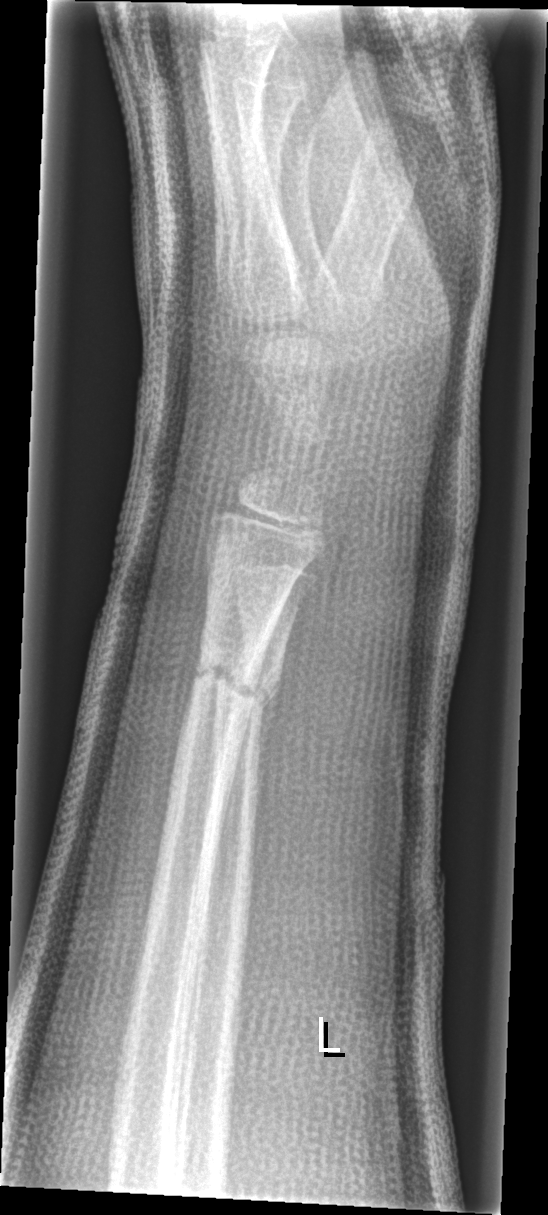 Lateral, Lt wrist radiograph, boy, 7.7 yo, imaged through cast, image 78.9 mm wide:
(coordinates are [x1, y1, x2, y2] in image pixels)
bone fracture: <189,653>-<263,719>; <213,656>-<282,720>